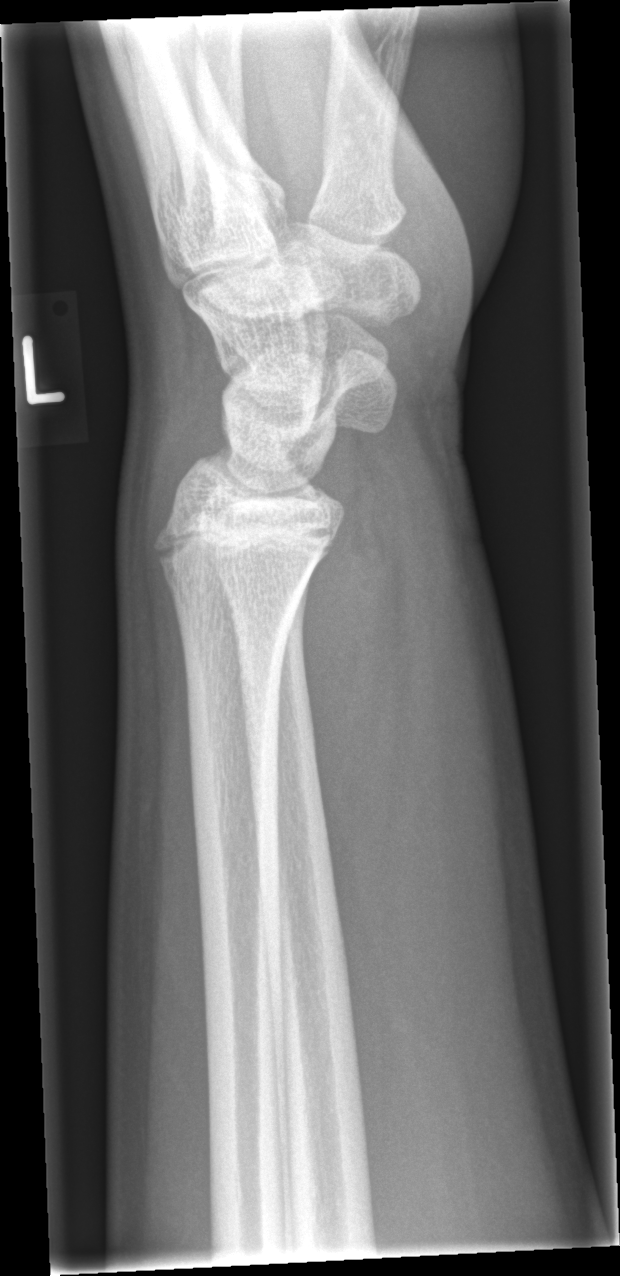

Lat projection | left wrist plain film | age 15.4 y, male | presentation radiograph | 89.3 mm image width —
Findings: One pronator quadratus fat-pad sign at (301, 522, 405, 985). Bone fracture identified at (158, 547, 314, 613). Fracture classified AO/OTA 23r-M/2.1.